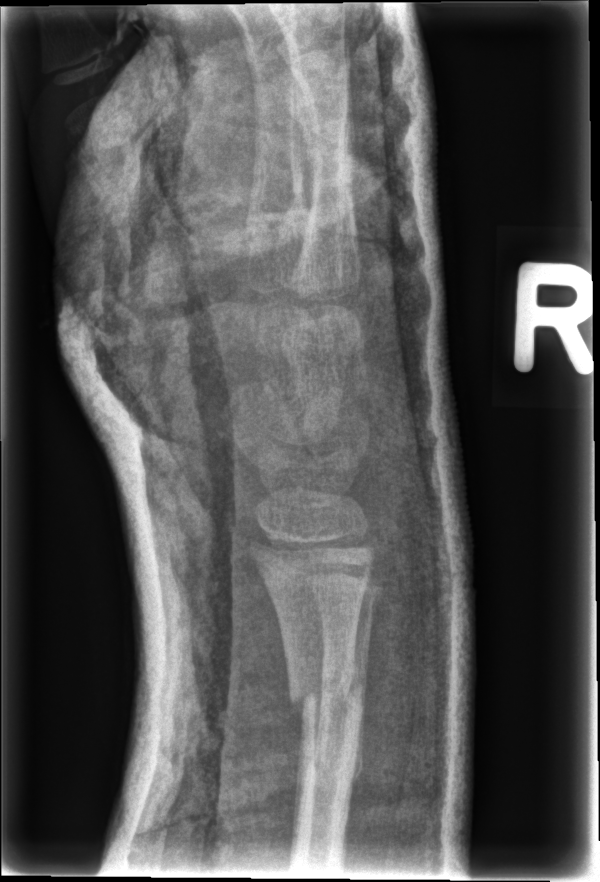
R wrist X-ray · lat view · pediatric patient (male, age 8.2) · image 86.4 mm wide:
Pixel coordinates, top-left origin, xyxy.
AO/OTA classification: 23-M/3.1.
Fx — [285, 659, 370, 736].